Rt wrist radiograph, lat, follow-up study, cast in situ —
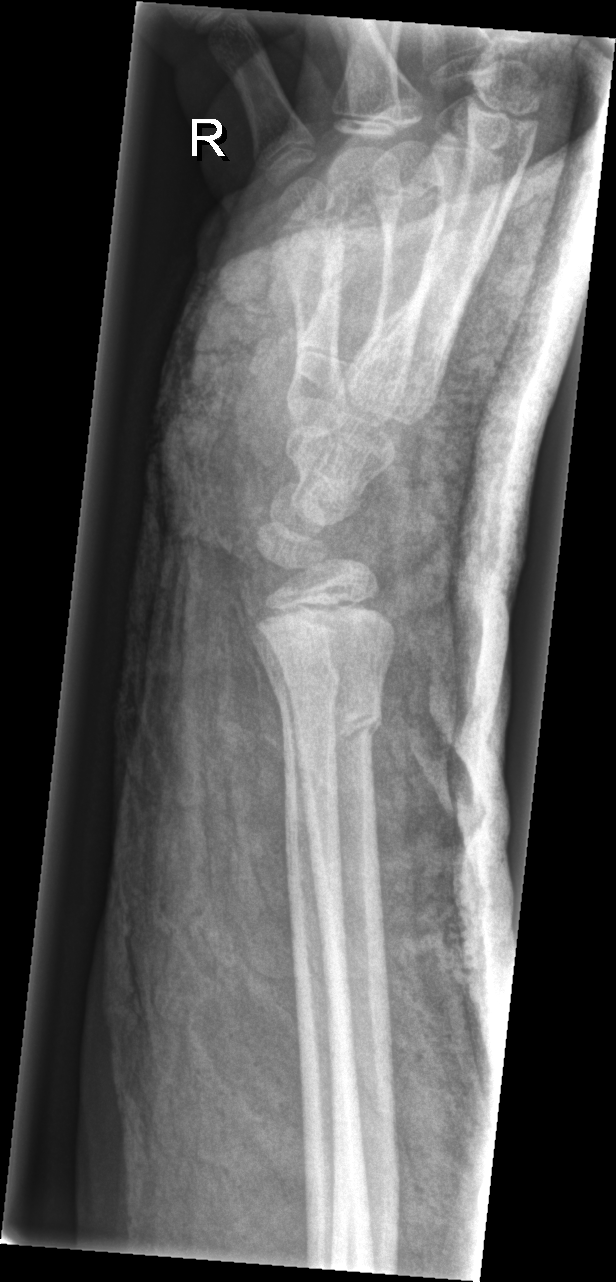
• Bounding boxes in image-pixel xyxy.
• Two Fx at 281,674,387,771 | 267,653,346,726.